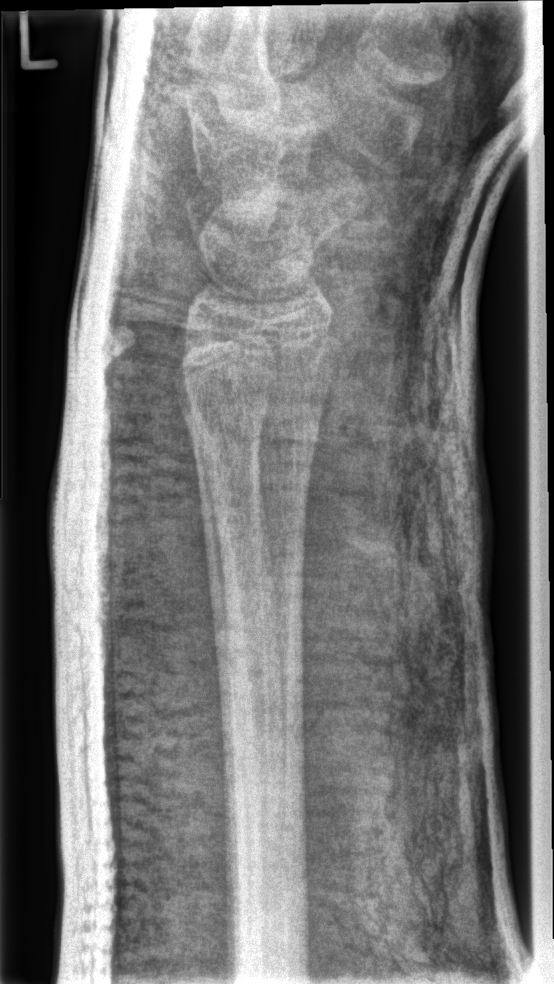

Lat · left pediatric wrist radiograph · cast in situ.
FINDINGS: AO code 23r-M/2.1. Fx: present but not clearly seen in this view.